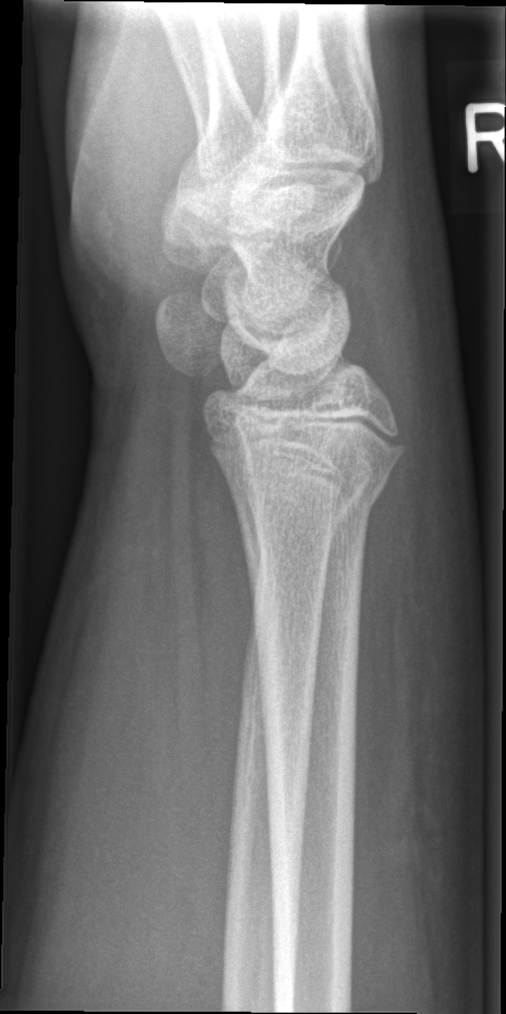

Right wrist plain film, lateral projection, 14.6-year-old male, presentation radiograph, detector: Siemens.
* Bone fracture identified at 218,460,395,537.
* Soft-tissue finding identified at 345,410,487,926.